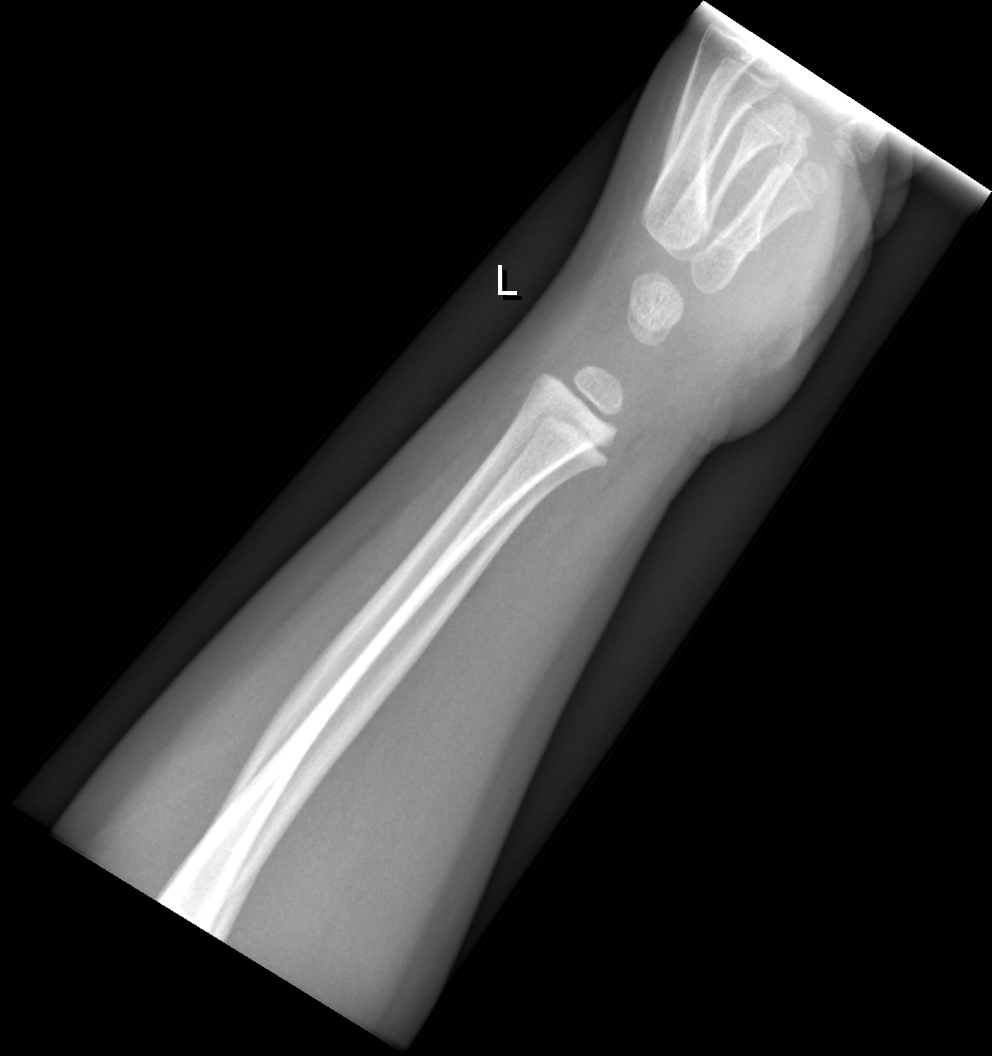

Lat projection, Lt wrist plain film, age 3.8 y, boy
FINDINGS: No Fx annotated.